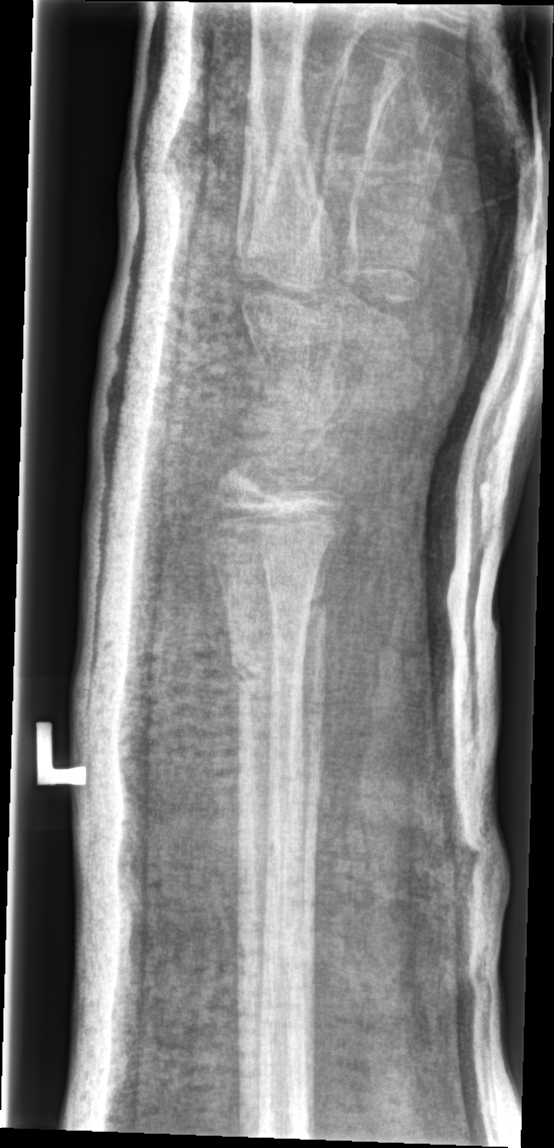

Lateral view · left wrist plain film · female, 9.6 yo:
Fracture identified at 221,639,312,726; 264,581,335,632. Fracture classified AO/OTA 23-M/2.1.